Left wrist XR, posteroanterior projection, index exam. 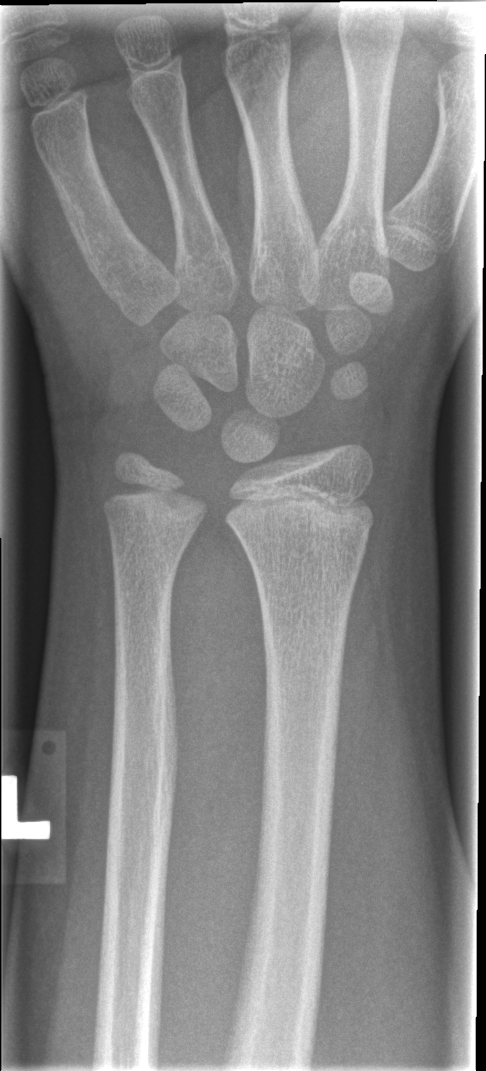

No fracture labeled.